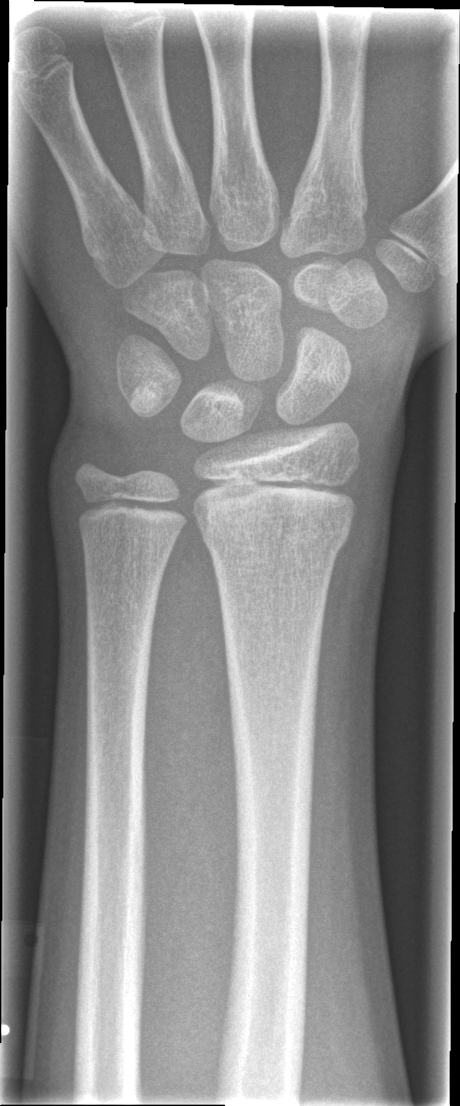 Left wrist radiograph, frontal projection, 9.3y F, presentation radiograph
Bone fracture: <189,501>-<357,574>. Fracture classified AO/OTA 23r-M/2.1.